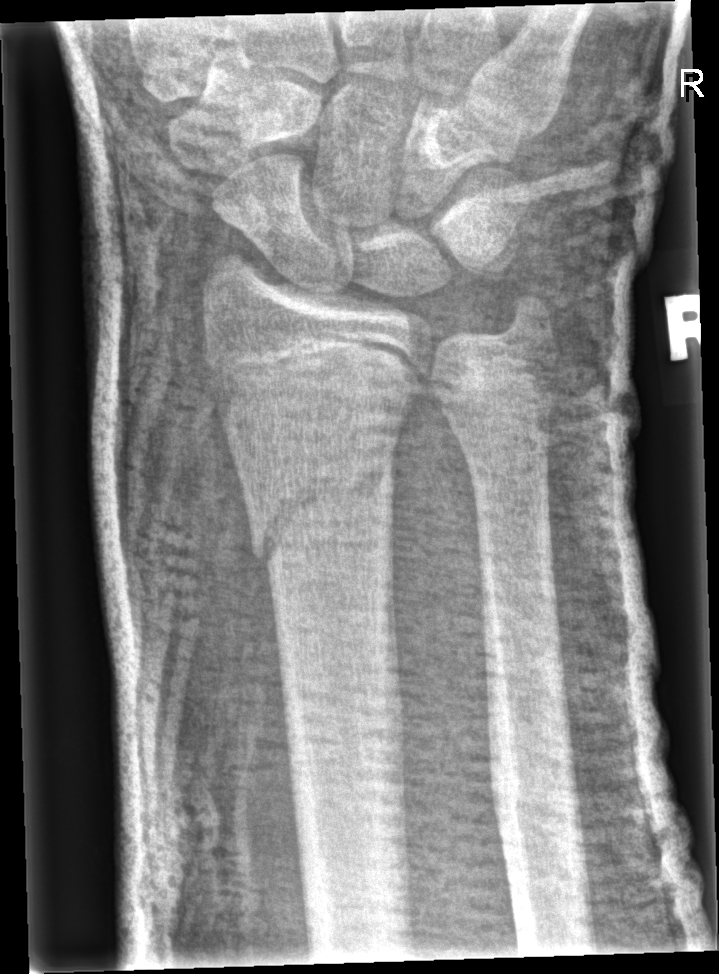
Rt wrist plain film; AP view; 14.2-year-old boy; cast in situ; image 103.5 mm wide:
(boxes as x1,y1,x2,y2 (top-left / bottom-right, pixel units))
Bone fracture: 248,446,398,569